Right pediatric wrist radiograph, lateral projection, 5.6y F, initial study, 587 by 832 pixels —

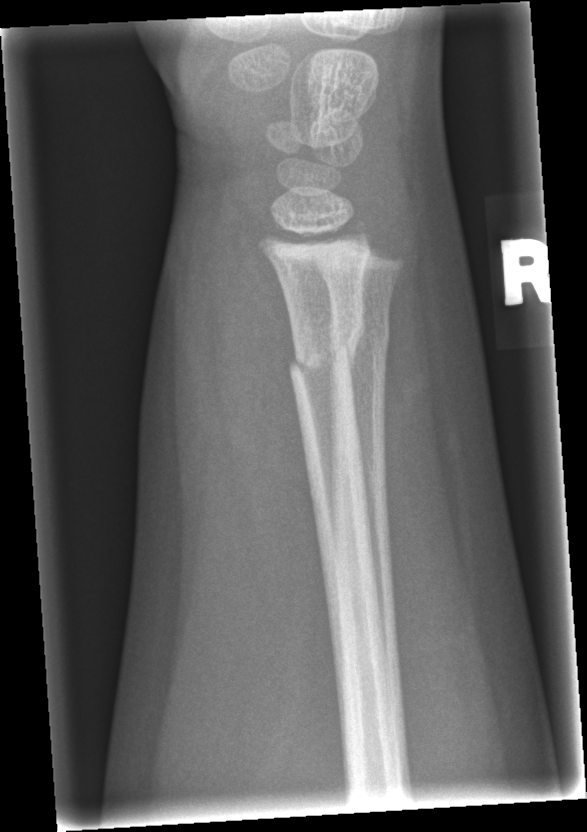

Fx: (left=284, top=317, right=368, bottom=388); (left=326, top=306, right=395, bottom=362)
Soft-tissue swelling: 1 @ (left=152, top=194, right=321, bottom=604)